Lateral; L pediatric wrist radiograph; pediatric patient (boy, age 11.6)

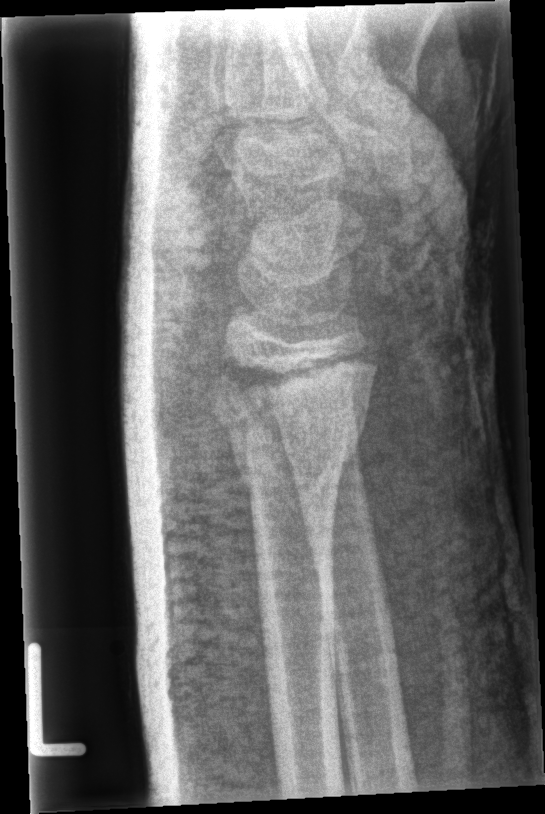
Coordinates are [x1, y1, x2, y2] in image pixels. Fracture identified at [213, 346, 381, 476].